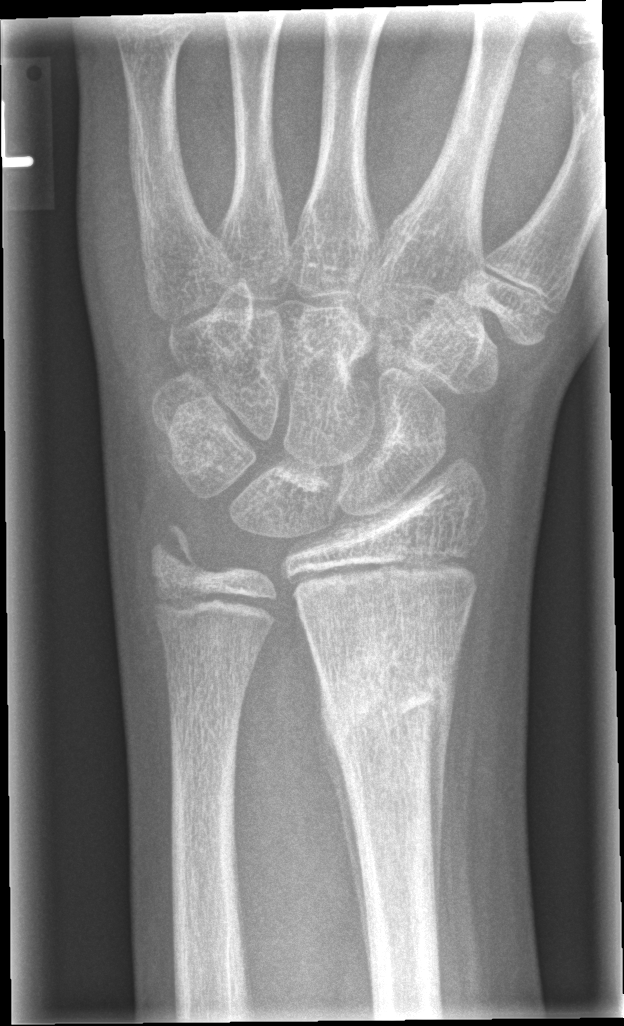

Left pediatric wrist radiograph, PA projection, age 9.7 y, boy, 89.9 mm image width:
{"_coords": "bounding boxes in image-pixel xyxy", "fracture": "2 @ [x1=317, y1=647, x2=456, y2=756] [x1=143, y1=513, x2=210, y2=591]", "osteopenia": "present", "periostealreaction": "2 @ [x1=314, y1=676, x2=374, y2=999], [x1=429, y1=643, x2=457, y2=948]"}